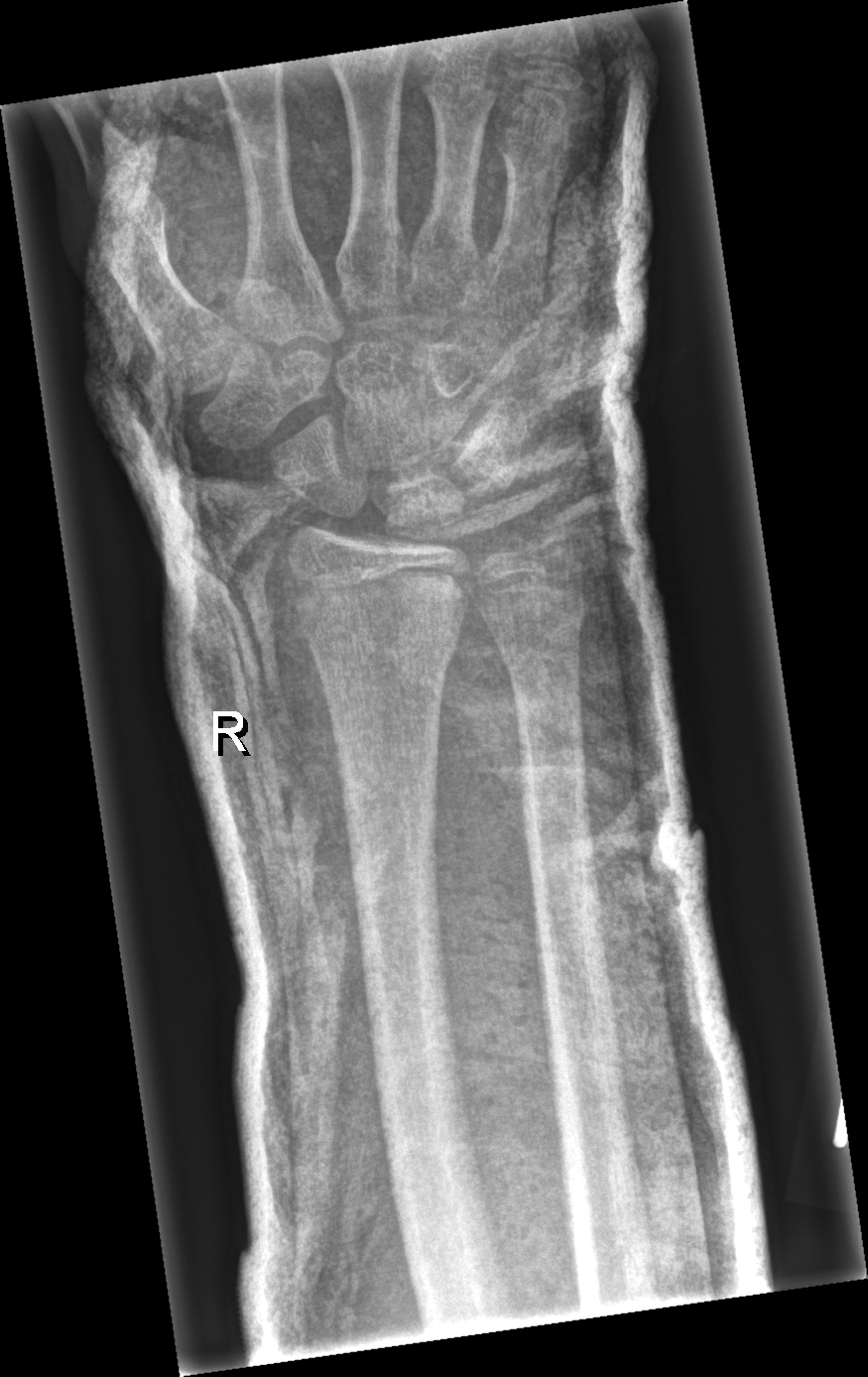
R wrist plain film | PA/AP projection | 9.5y F | follow-up | in cast —
Findings: Fracture classified AO/OTA 23r-M/3.1; 23u-E/7. Fracture: present but not clearly seen in this view.